L wrist XR · frontal · age 12.6 y, boy —

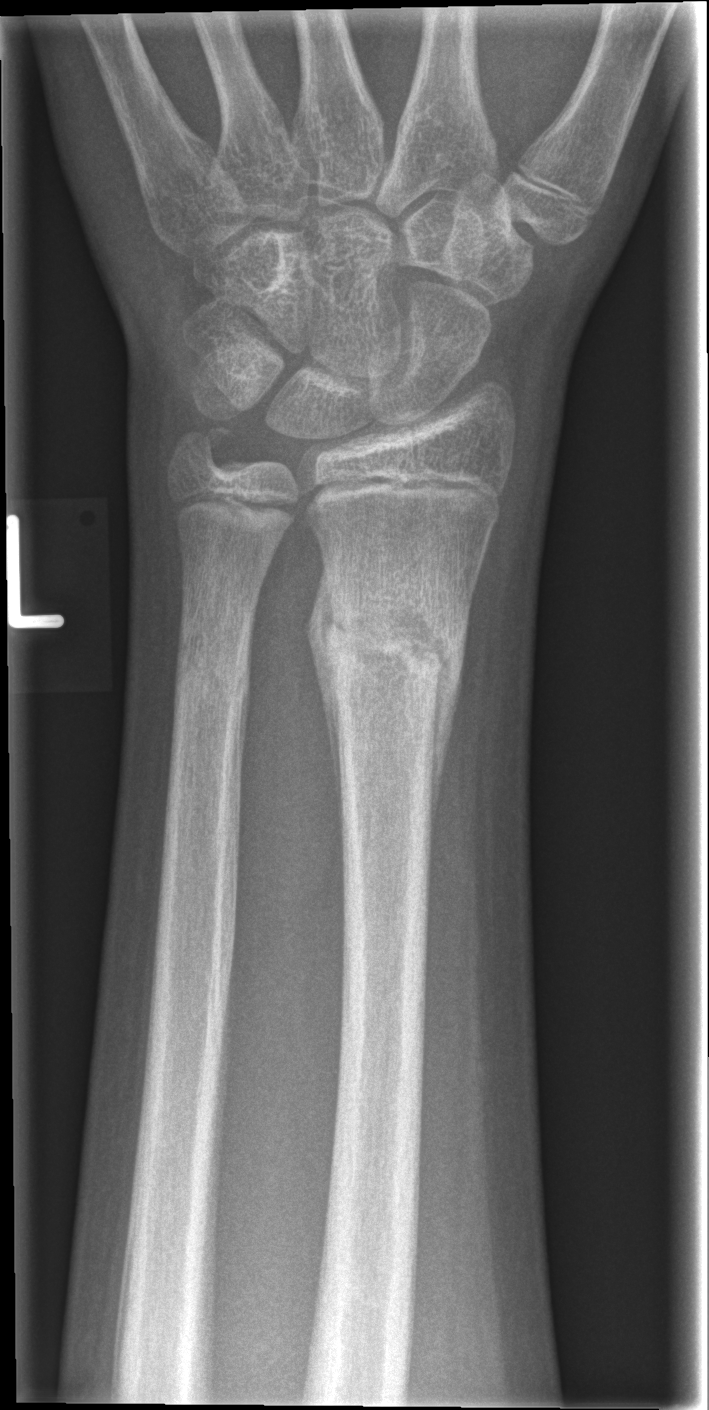

Decreased bone density (osteopenia). Periosteal reaction — (305, 566, 345, 835) (428, 639, 466, 877). Bone fractures — (307, 582, 474, 738), (170, 610, 258, 729), (169, 420, 243, 484).